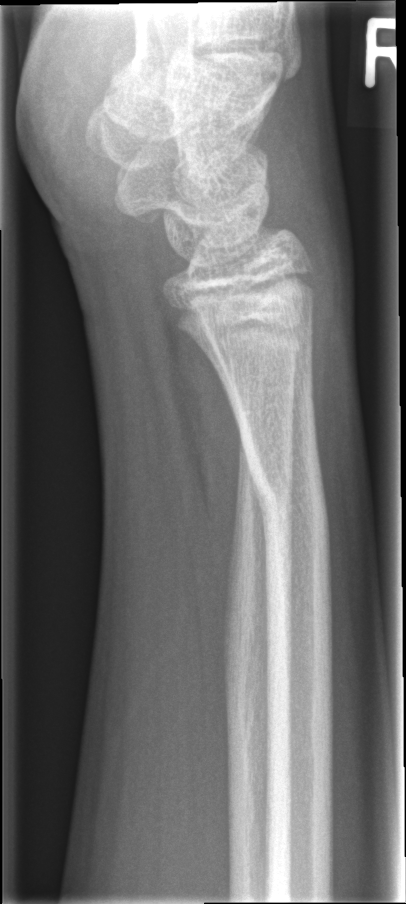

Lateral view; right wrist XR.
Boxes as x1,y1,x2,y2 (top-left / bottom-right, pixel units).
Fx identified at [x1=241, y1=450, x2=339, y2=562].